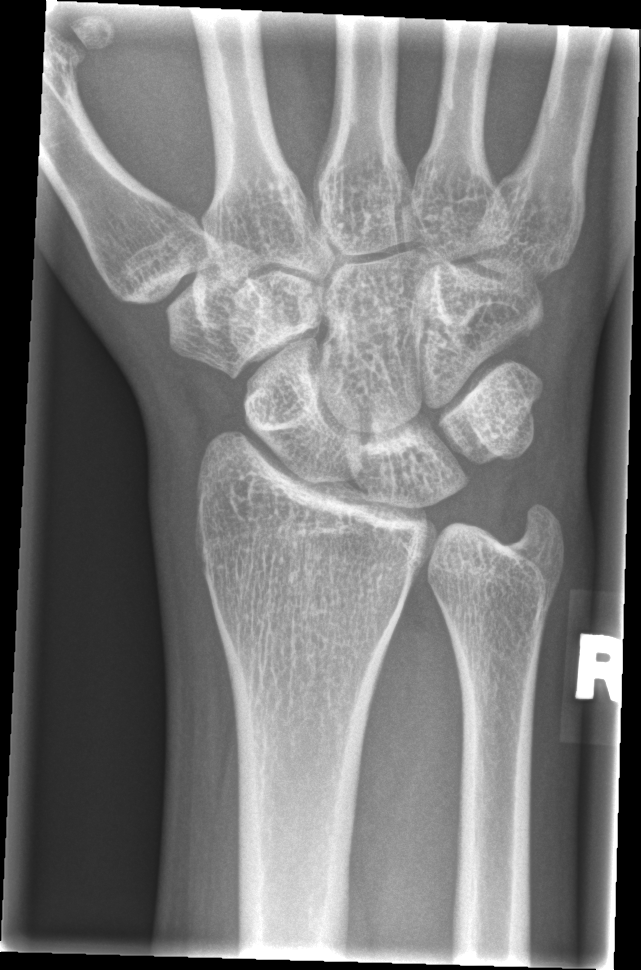
Frontal view | right wrist plain film | 17y M | 92.3 mm image width
No fracture bounding box.